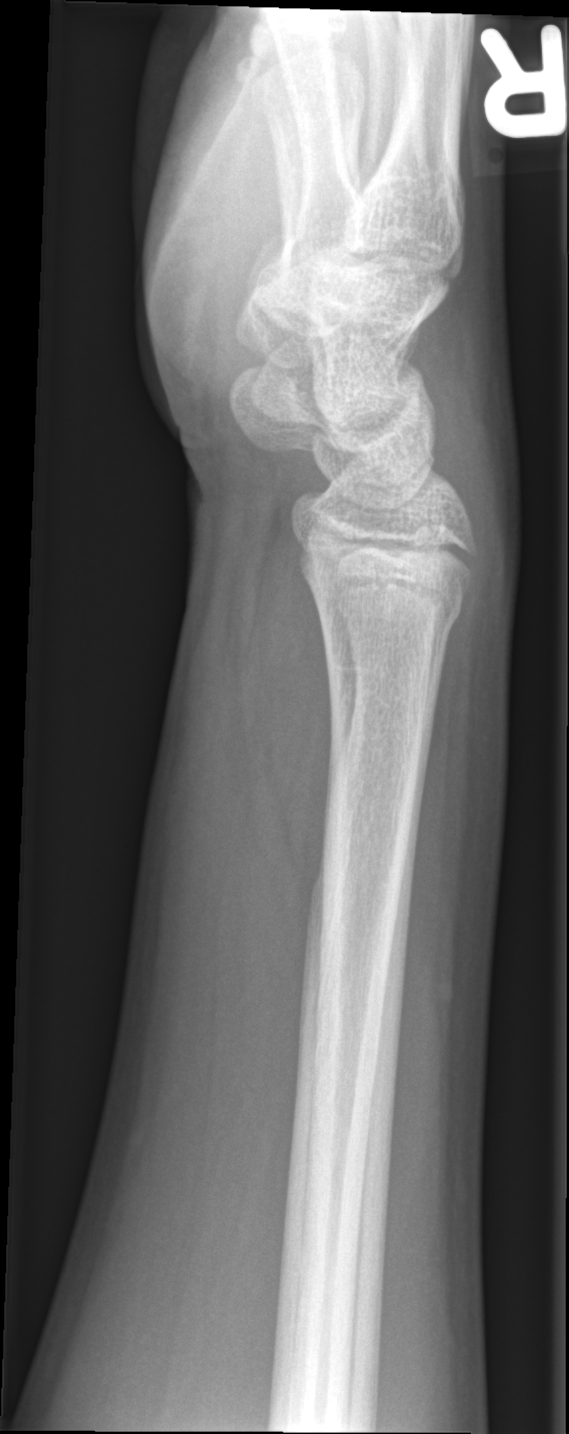
Rt wrist radiograph, lat projection, Siemens, 569 x 1434 px.
fracture = 1 @ <308,565>-<469,647>
AO classification = 23r-M/2.1
pronator quadratus fat-pad sign = <246,529>-<338,902>